Lateral view; left wrist plain radiograph of the wrist; age 13.1 y, female; 623 by 1484 pixels.

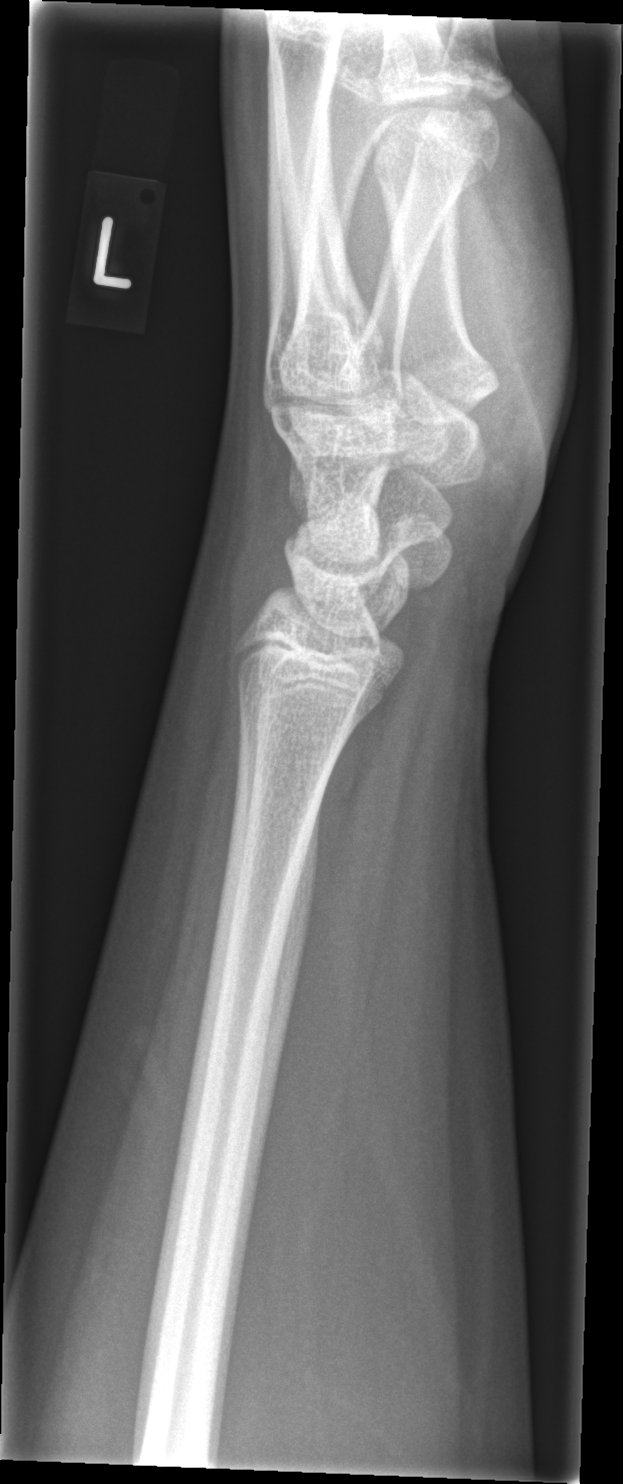

bone fracture = none labeled